Lateral projection; L wrist X-ray; girl, 10.4 yo; presentation radiograph; 540 x 1272 px.

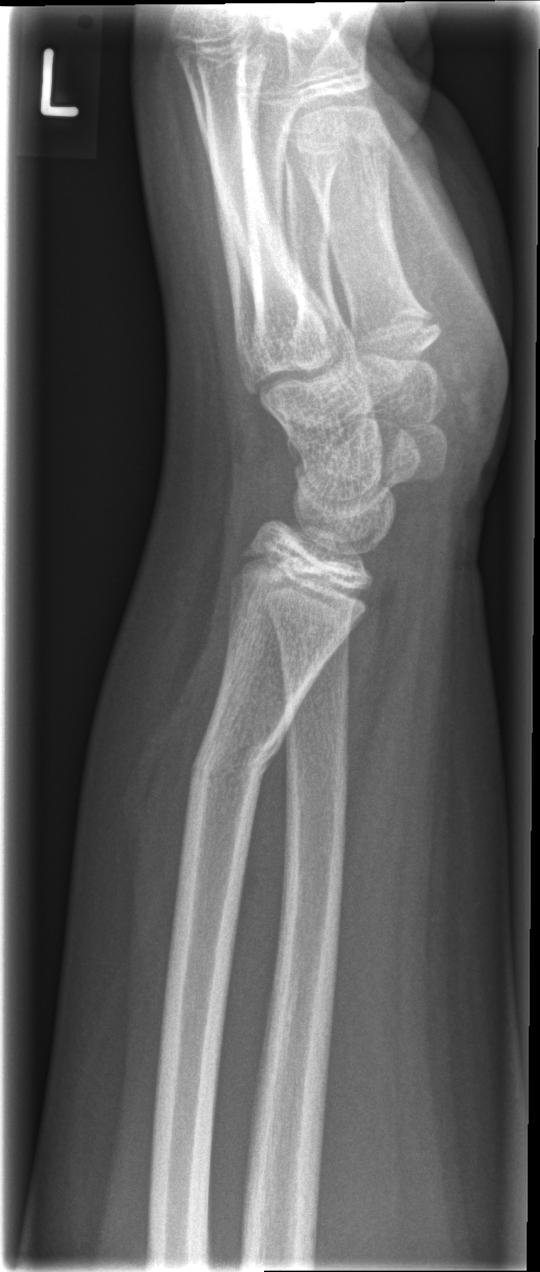 - Coordinates are [x1, y1, x2, y2] in image pixels.
- One Fx at bbox(182, 714, 290, 788).